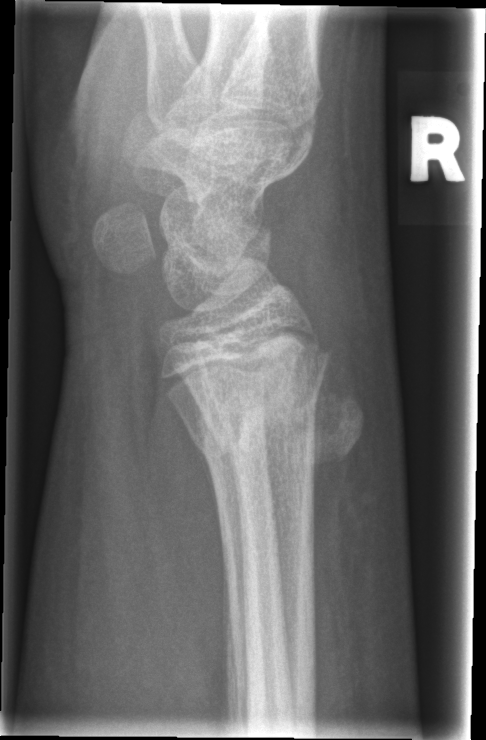

Lat projection; right pediatric wrist radiograph; subsequent exam; 486 by 740 pixels
Fracture classified AO/OTA 23r-M/3.1; 23u-M/2.1; 23u-E/7. Bone variant identified at bbox(307, 383, 370, 474). One bone fracture at bbox(184, 379, 323, 470).